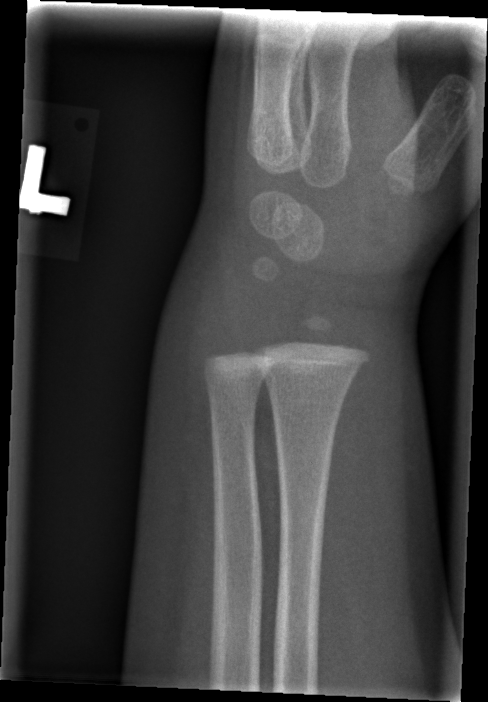
Lateral view; Lt plain radiograph of the wrist:
• Fx: none.